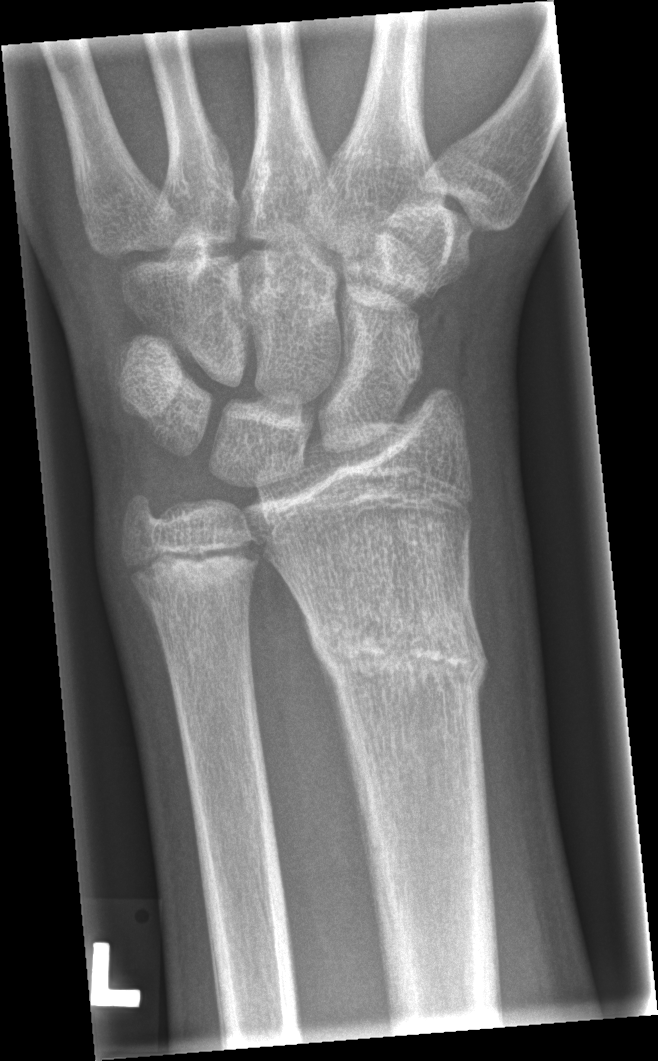

Left wrist XR; AP:
FINDINGS: Periosteal new bone — [319, 664, 361, 826]. Fx identified at [299, 588, 494, 704] [122, 529, 265, 614].